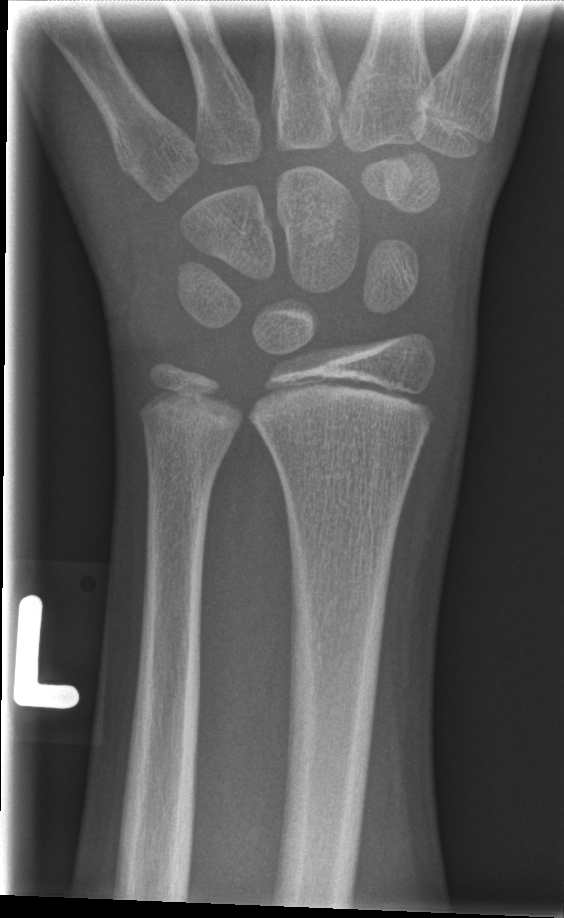
Posteroanterior | Lt wrist X-ray | pediatric patient (male, age 10.2):
Fx: none labeled